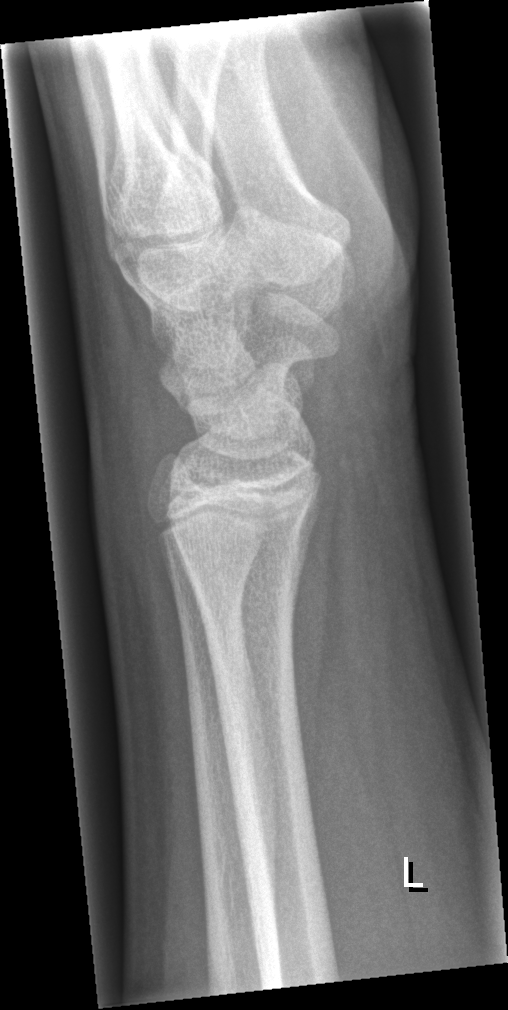

Lateral view, left wrist plain film, age 13.1 y, boy, image width 73.2 mm.
  fracture: none labeled